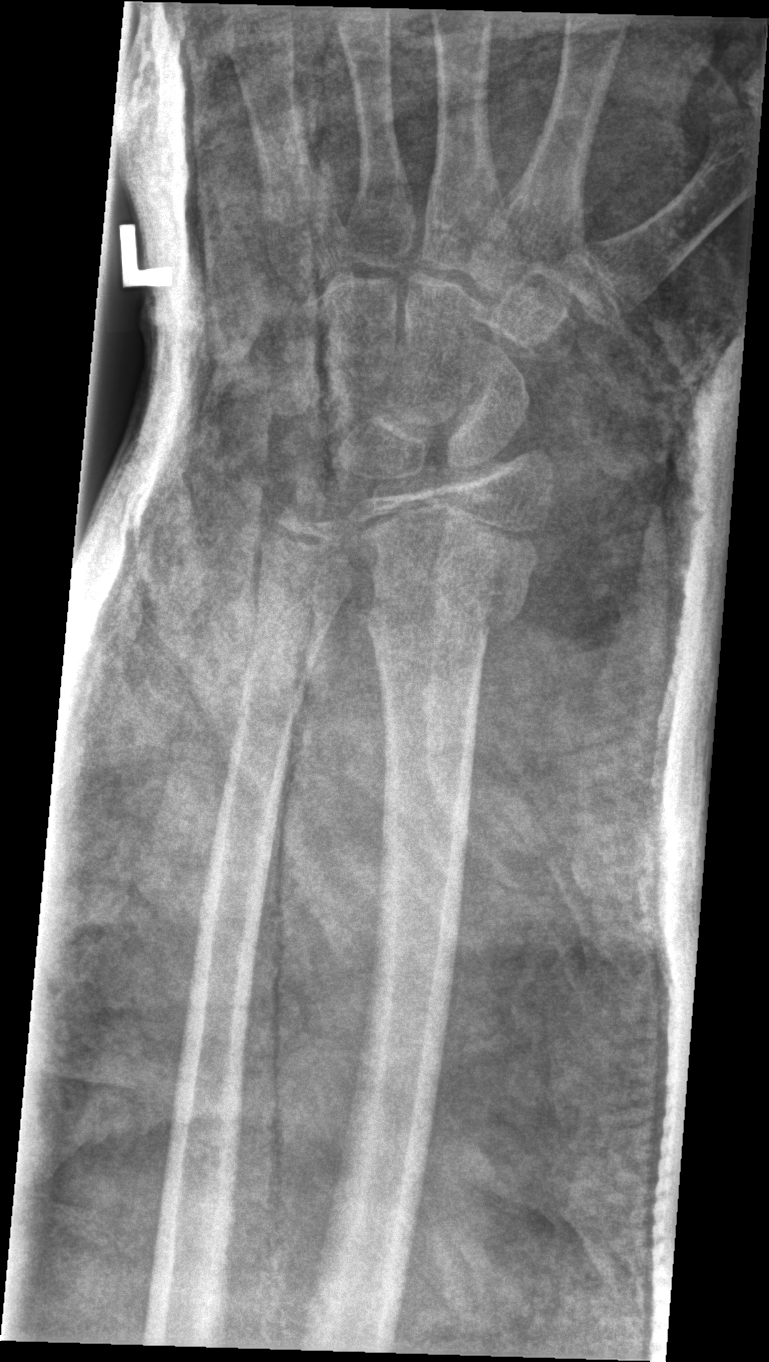

Left pediatric wrist radiograph · frontal projection · male, 11.1 yo · subsequent exam:
Fracture identified at [x1=355, y1=554, x2=533, y2=663], [x1=266, y1=473, x2=344, y2=543].
AO/OTA classification: 23r-M/3.1; 23u-E/7.